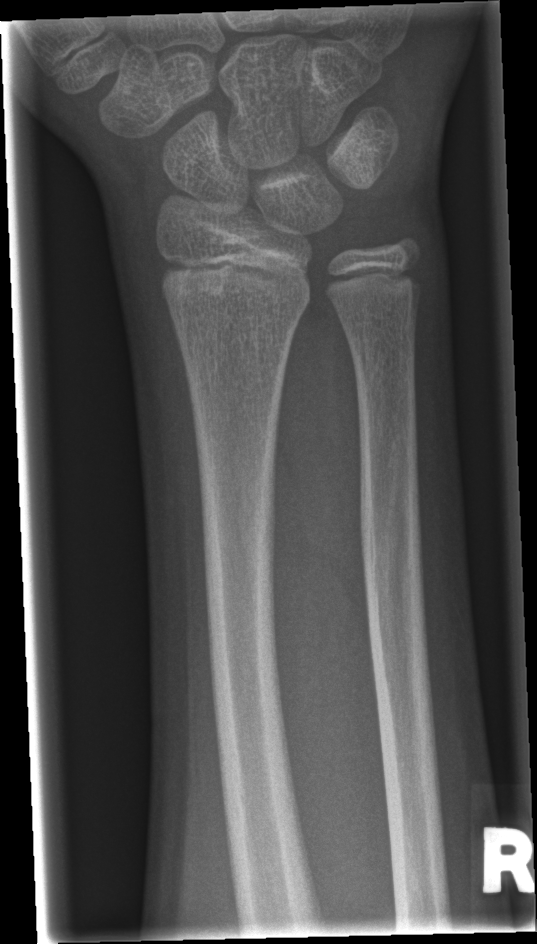
Right wrist XR · frontal · pediatric patient (female, age 11.7) · index exam:
bone fracture: none labeled